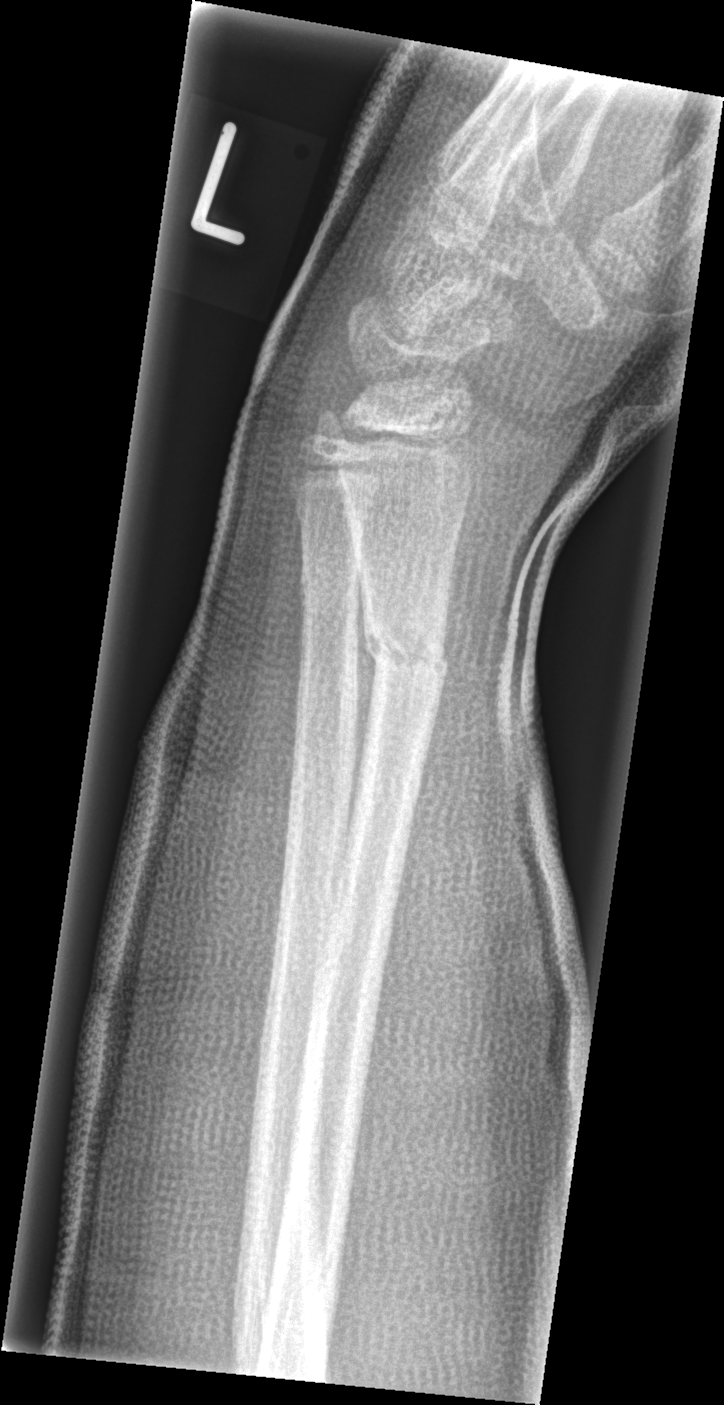
Lat projection | left wrist X-ray | age 9.1 y, girl.
{"fracture": "(left=360, top=617, right=451, bottom=688)", "ao": "23r-M/3.1"}